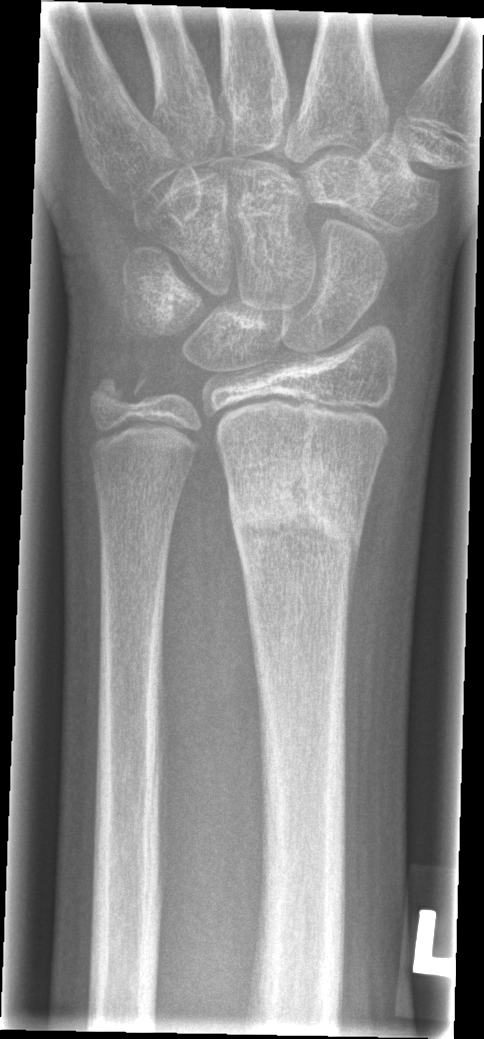

AP view; left wrist X-ray; female, 11.4 yo; follow-up study; image width 69.7 mm:
FINDINGS: (pixel coordinates, top-left origin, xyxy) Osteopenic. Fracture classified AO/OTA 23r-M/3.1; 23u-E/7. Two fractures at [224, 460, 372, 563] [87, 370, 151, 410].